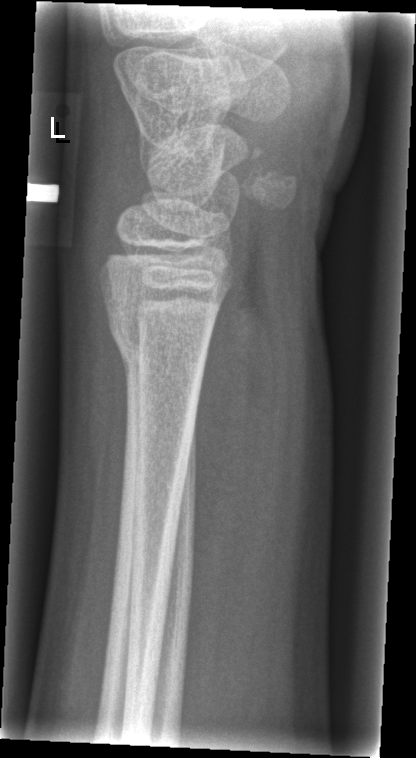

Lateral, left wrist radiograph, 12y M, 416 by 758 pixels:
Bone fracture identified at [106, 307, 211, 379].
Pronator sign identified at [191, 236, 277, 626].
AO code 23r-M/2.1.